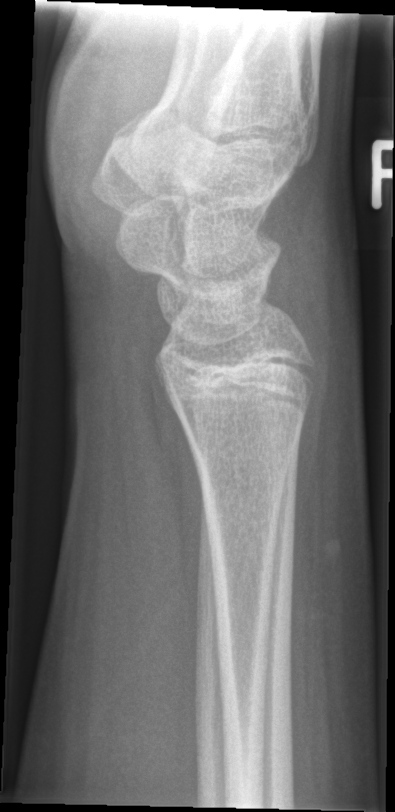
Lat view | right pediatric wrist radiograph | girl, 13.3 yo | image size 395x812
FINDINGS — No Fx annotated.